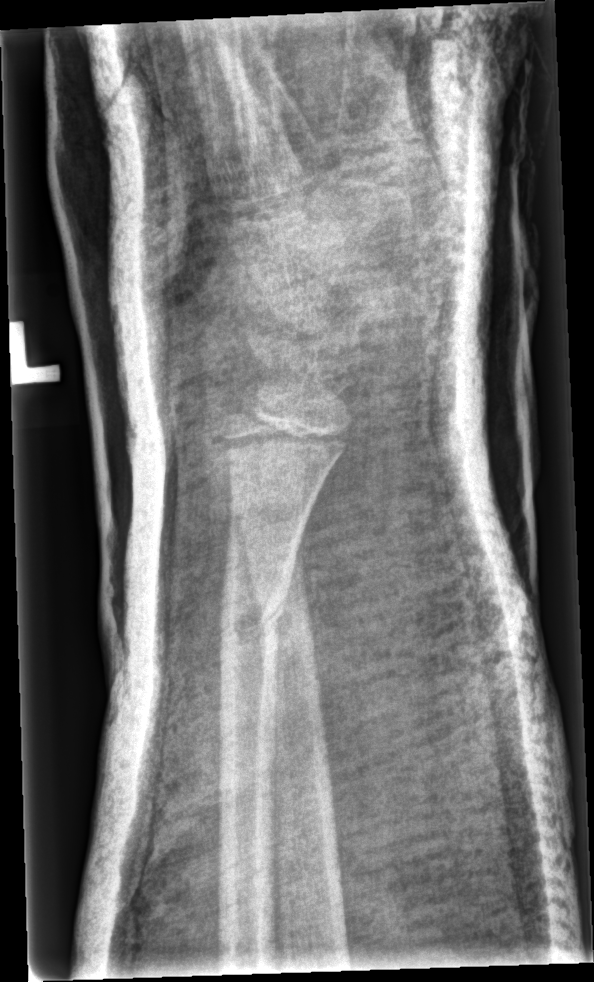 Left wrist plain film · lat view · cast present:
Boxes as x1,y1,x2,y2 (top-left / bottom-right, pixel units).
Fracture: <208,577>-<301,646>.